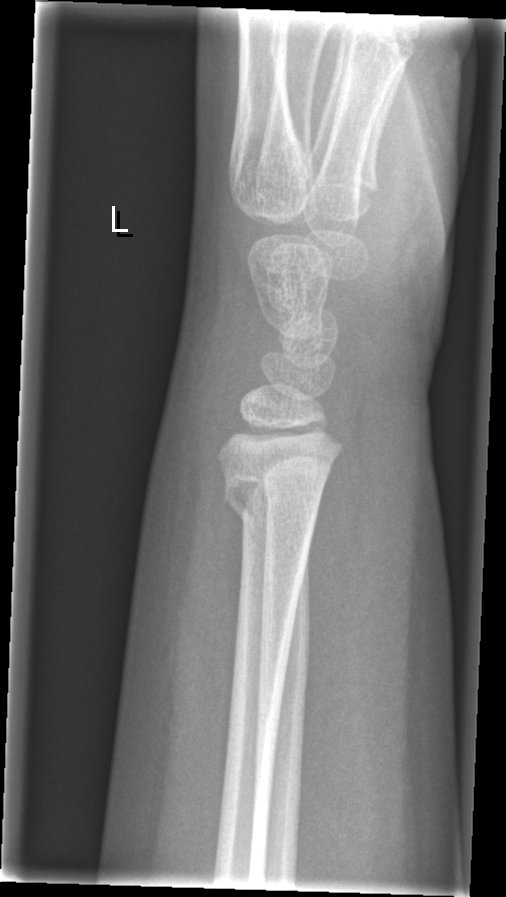 L wrist XR; lat; age 5.2 y, girl; acquired on Siemens.
Bone fractures — (left=217, top=467, right=329, bottom=537) (left=258, top=469, right=329, bottom=520).
AO code 23-M/2.1.